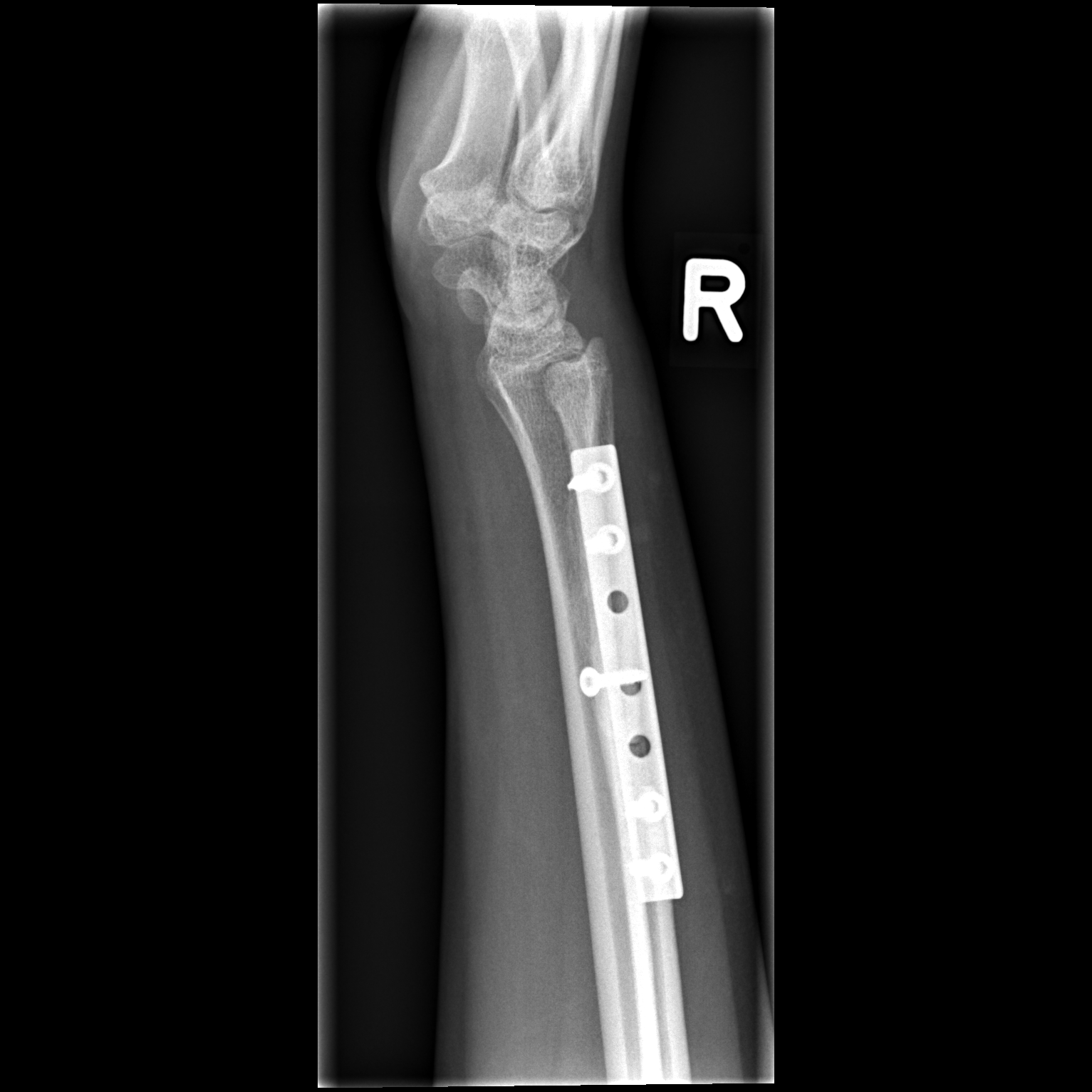 R wrist XR · lateral projection · pediatric patient (girl, age 13.7) · acquired on Agfa —
Findings: No Fx annotated. Hardware identified at <572,446>-<685,900>.